Lt pediatric wrist radiograph, PA projection, 5.6-year-old girl, index exam, Siemens:
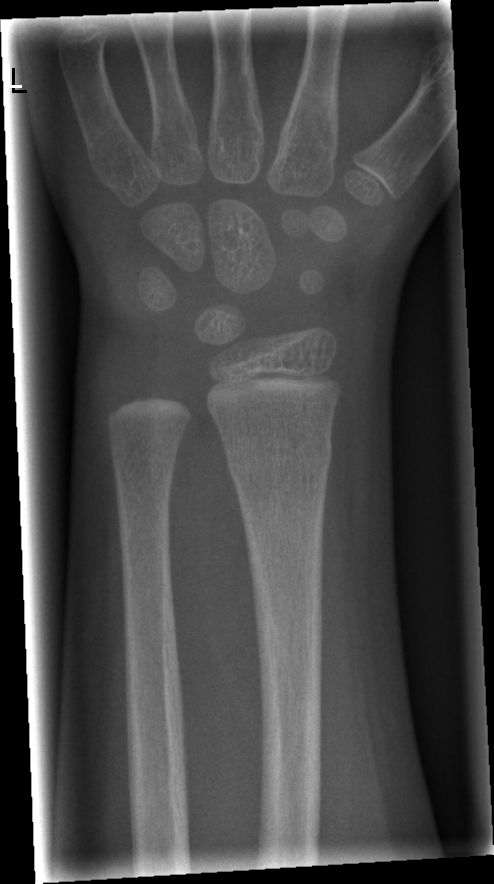

(boxes as x1,y1,x2,y2 (top-left / bottom-right, pixel units))
Bone fracture = 1 @ (left=224, top=437, right=335, bottom=489)
AO/OTA = 23r-M/2.1